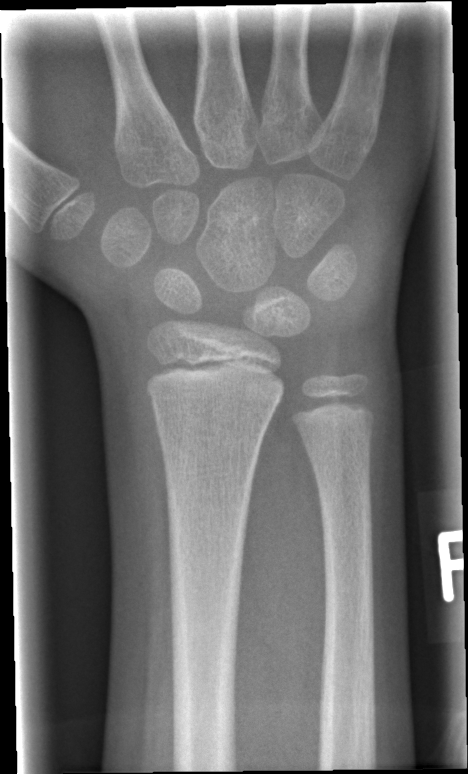

AP view · R pediatric wrist radiograph · initial study.
Q: Fracture present?
A: No fracture bounding box